R wrist radiograph · lat · subsequent exam · detector: Siemens.

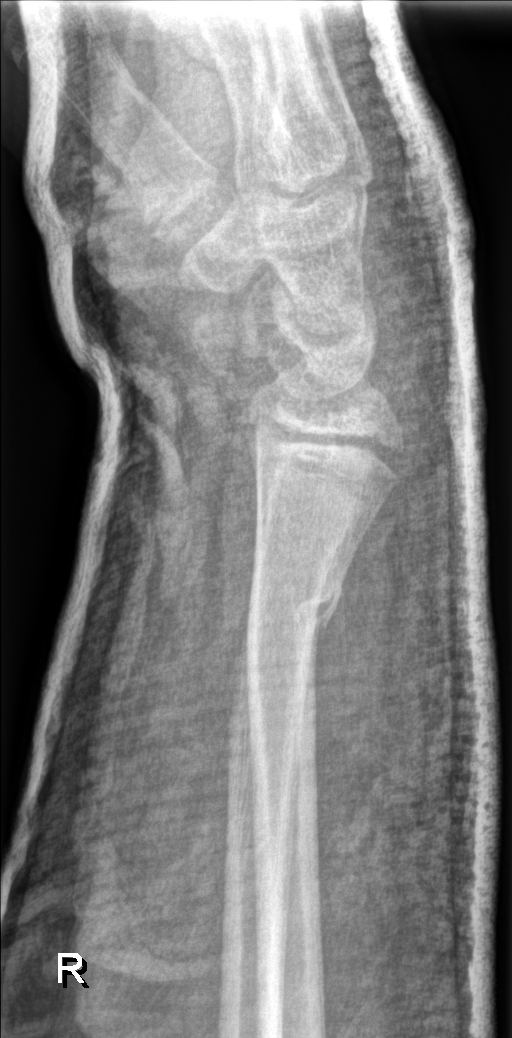 Fx: 237,572,341,646.